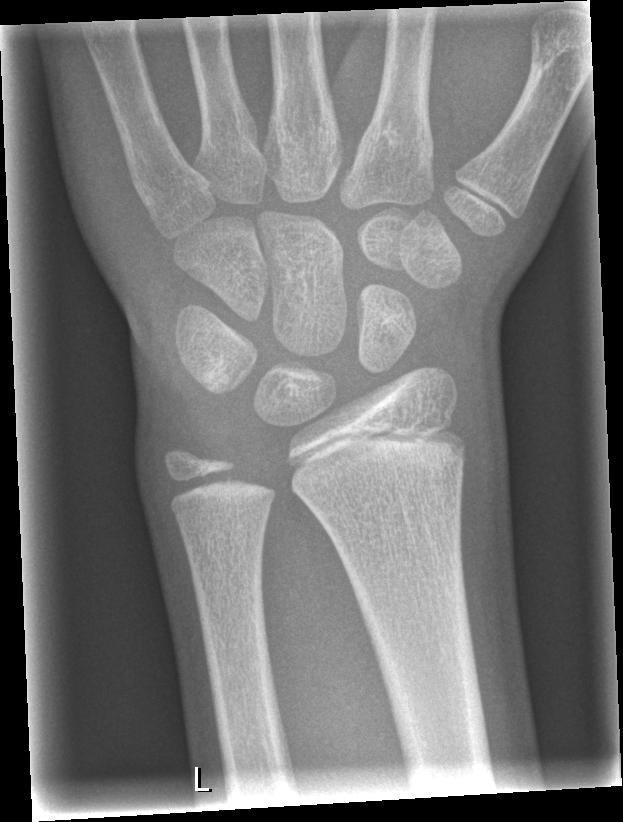

Posteroanterior, left wrist plain film, age 10.6 y, boy, initial study —
FINDINGS — No fracture labeled.